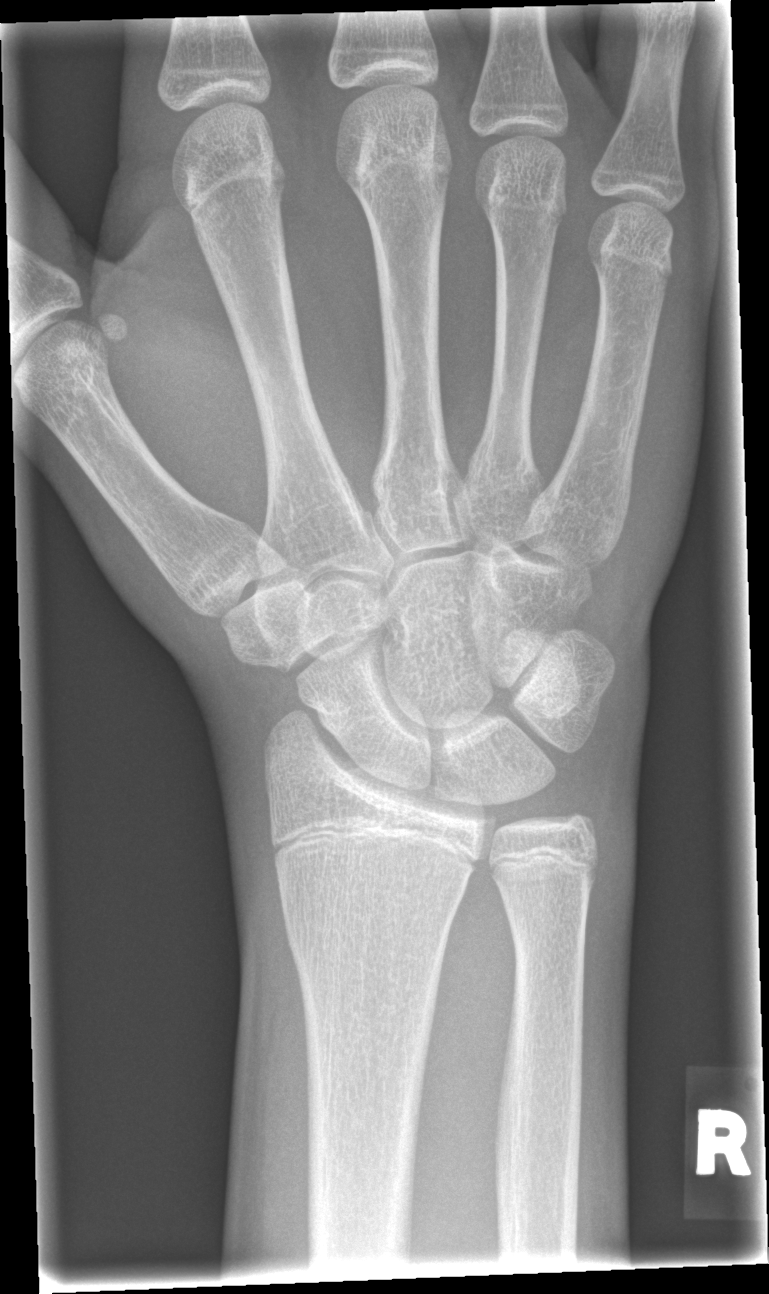 PA projection, R wrist XR, 769 by 1294 pixels.
FINDINGS: Fracture: none labeled.